Lat; left wrist pediatric wrist radiograph; Siemens 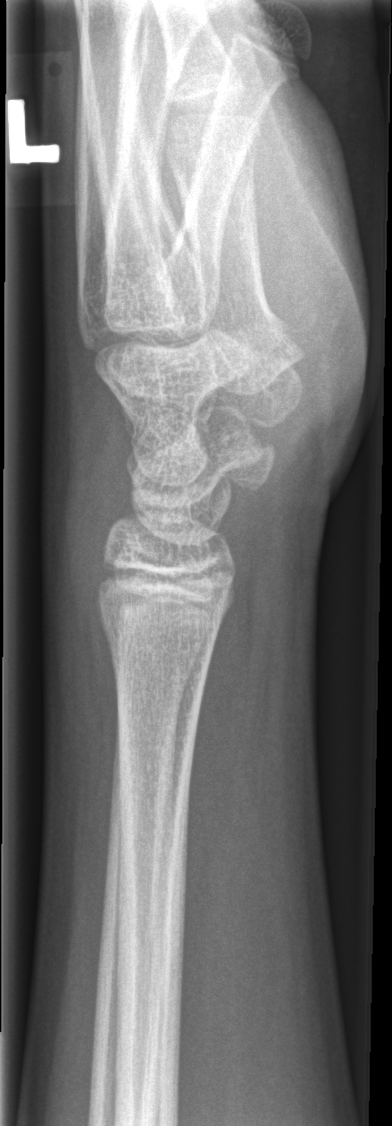 No fracture labeled.